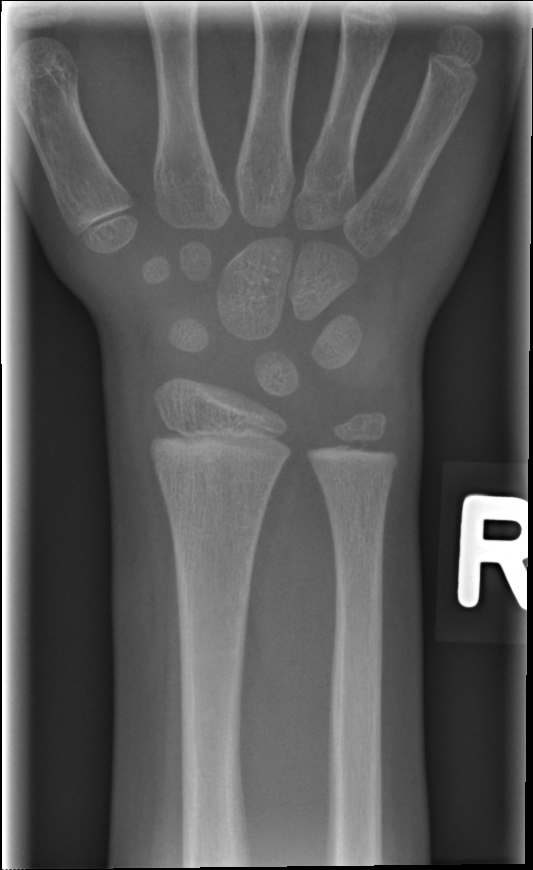
R wrist radiograph | AP | presentation radiograph —
{
  "fracture": "none labeled"
}